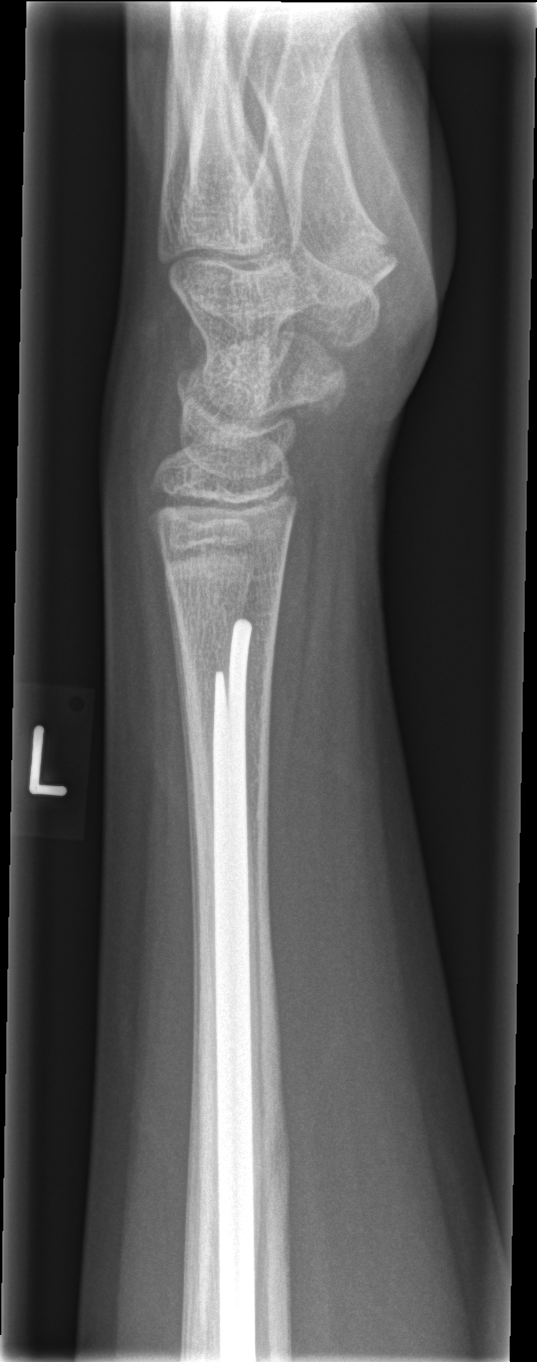 Left wrist plain film; lateral view; age 11.4 y, boy.
(boxes as x1,y1,x2,y2 (top-left / bottom-right, pixel units))
metal: 1 @ bbox(218, 617, 255, 1362)
bone fracture: none labeled